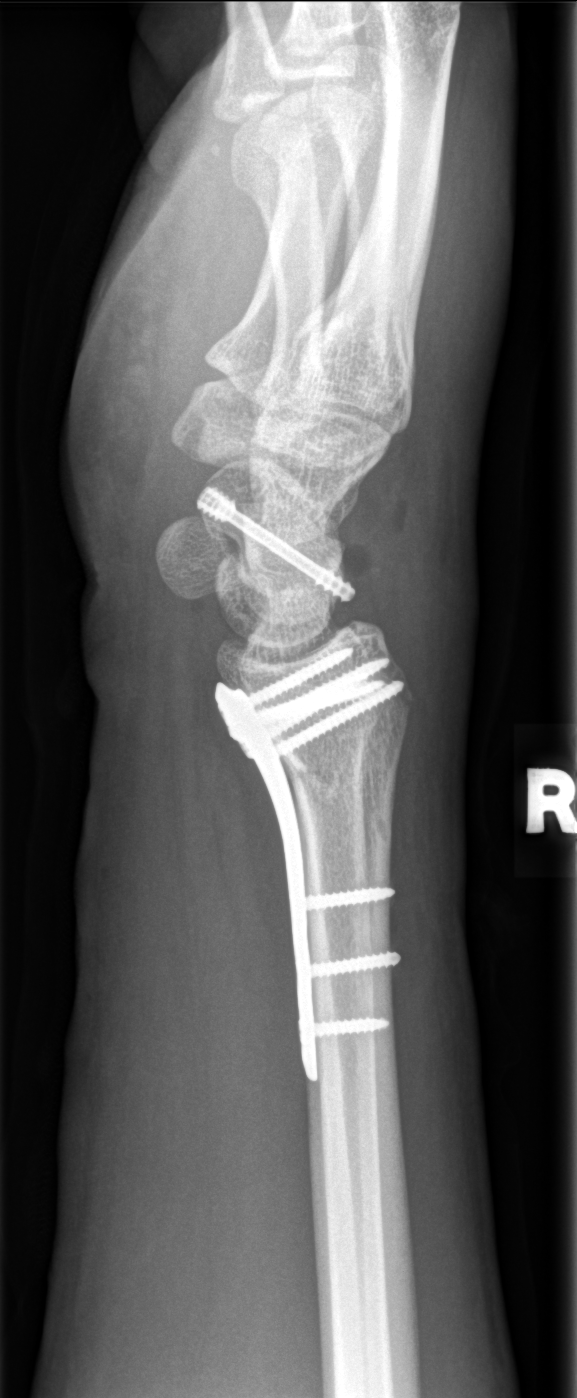 Rt wrist plain film; lat view; 16.5y M:
Metallic implant = (216, 630, 403, 1081) (192, 485, 363, 602)
Fx = (230, 632, 419, 797)
AO code = 23r-M/3.1; 23u-E/7; 72B(b)
Soft-tissue finding = (367, 422, 474, 701)